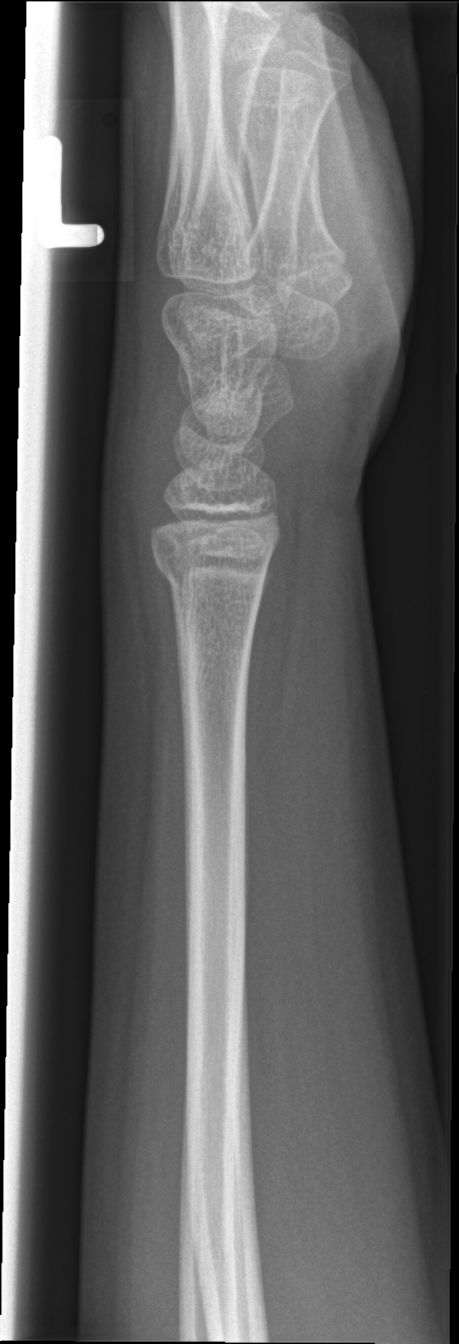
Lateral view; left wrist plain film; image size 459x1344.
FINDINGS — (pixel coordinates, top-left origin, xyxy) One soft tissue abnormality at 99 356 187 558. AO/OTA classification: 23r-M/2.1. Fracture identified at 149 544 275 608.